Lat projection; Lt plain radiograph of the wrist; cast present; detector: Siemens; 59.3 mm image width; image size 412x1074.

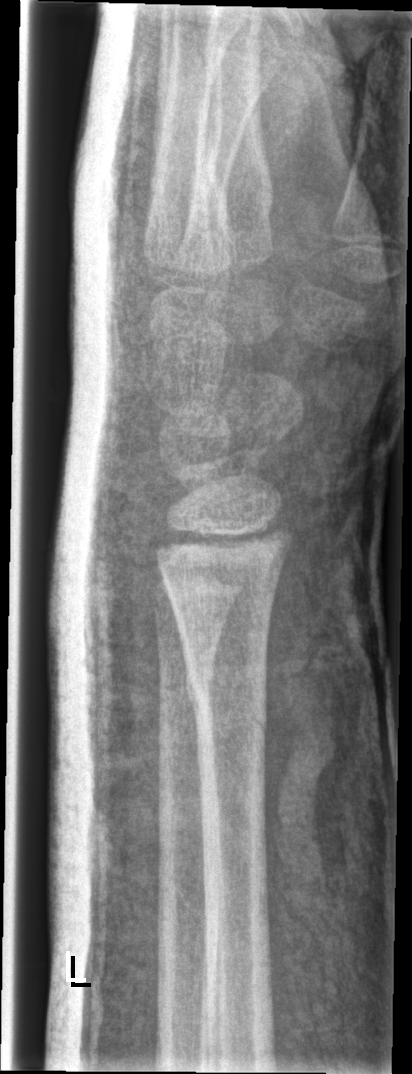 Q: Is there a fracture?
A: One Fx at <177,649>-<274,746>